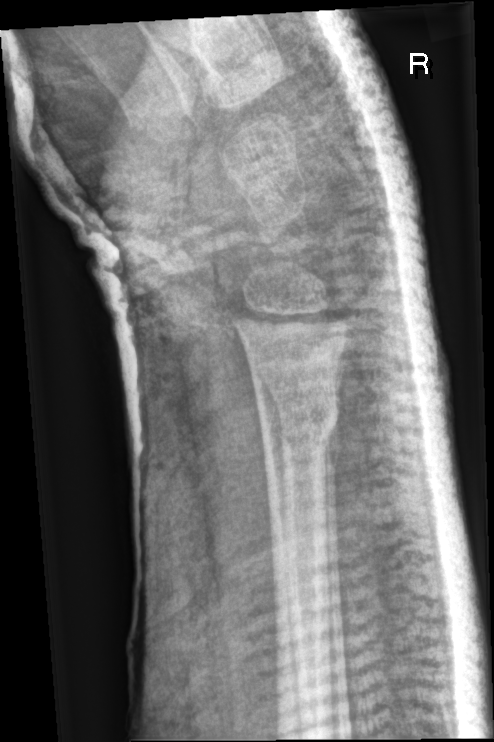 Lat view | R wrist plain film | age 7.4 y, boy | cast in situ —
Bone fracture identified at (256, 387, 342, 446).
Fracture classified AO/OTA 23-M/2.1.